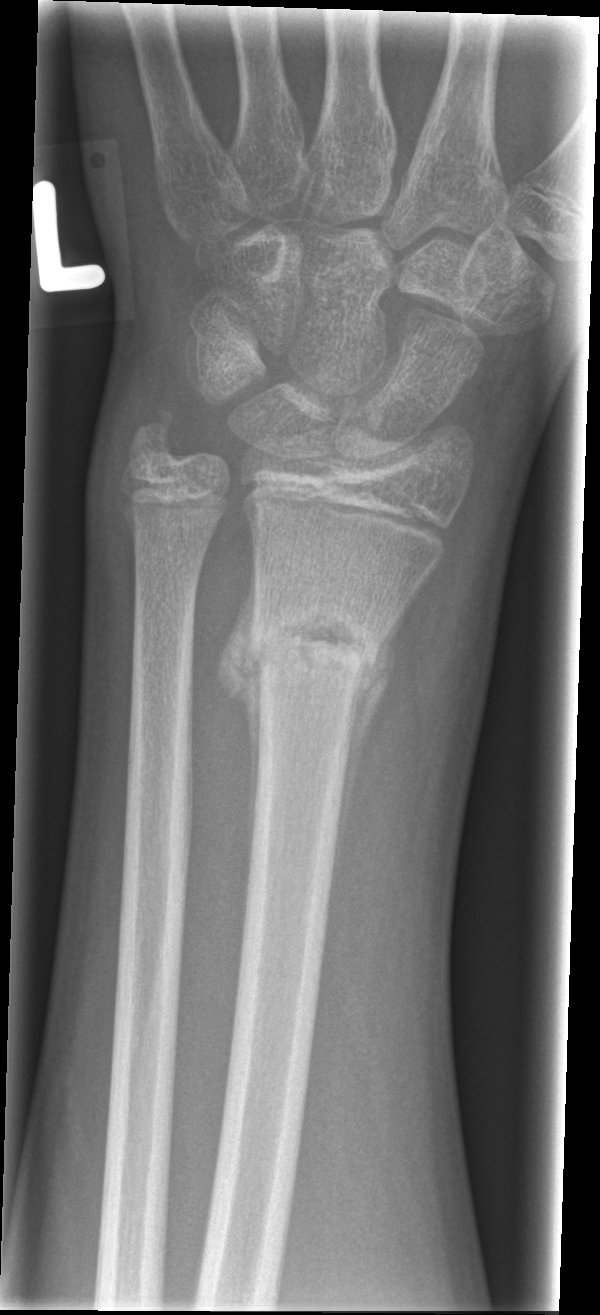

Lt plain radiograph of the wrist | PA/AP | detector: Siemens
- Boxes as x1,y1,x2,y2 (top-left / bottom-right, pixel units).
- Fractures — [245, 598, 391, 696], [125, 403, 191, 472].
- Periosteal thickening: [330, 569, 430, 877]; [215, 533, 265, 896].
- Osteopenia.